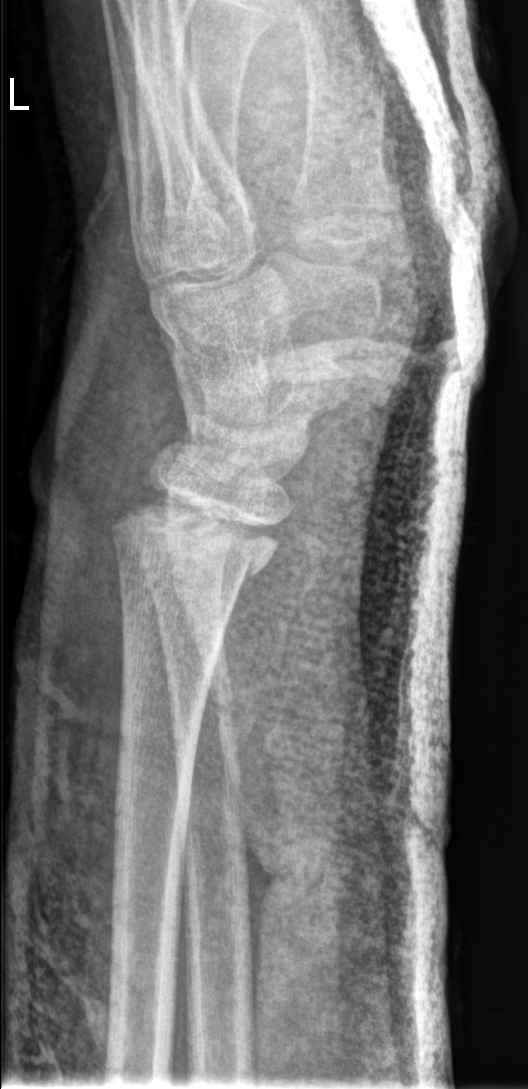

Left wrist XR · lat · in cast
  ao: 23r-E/2.1
  fracture: (108, 483, 290, 590)